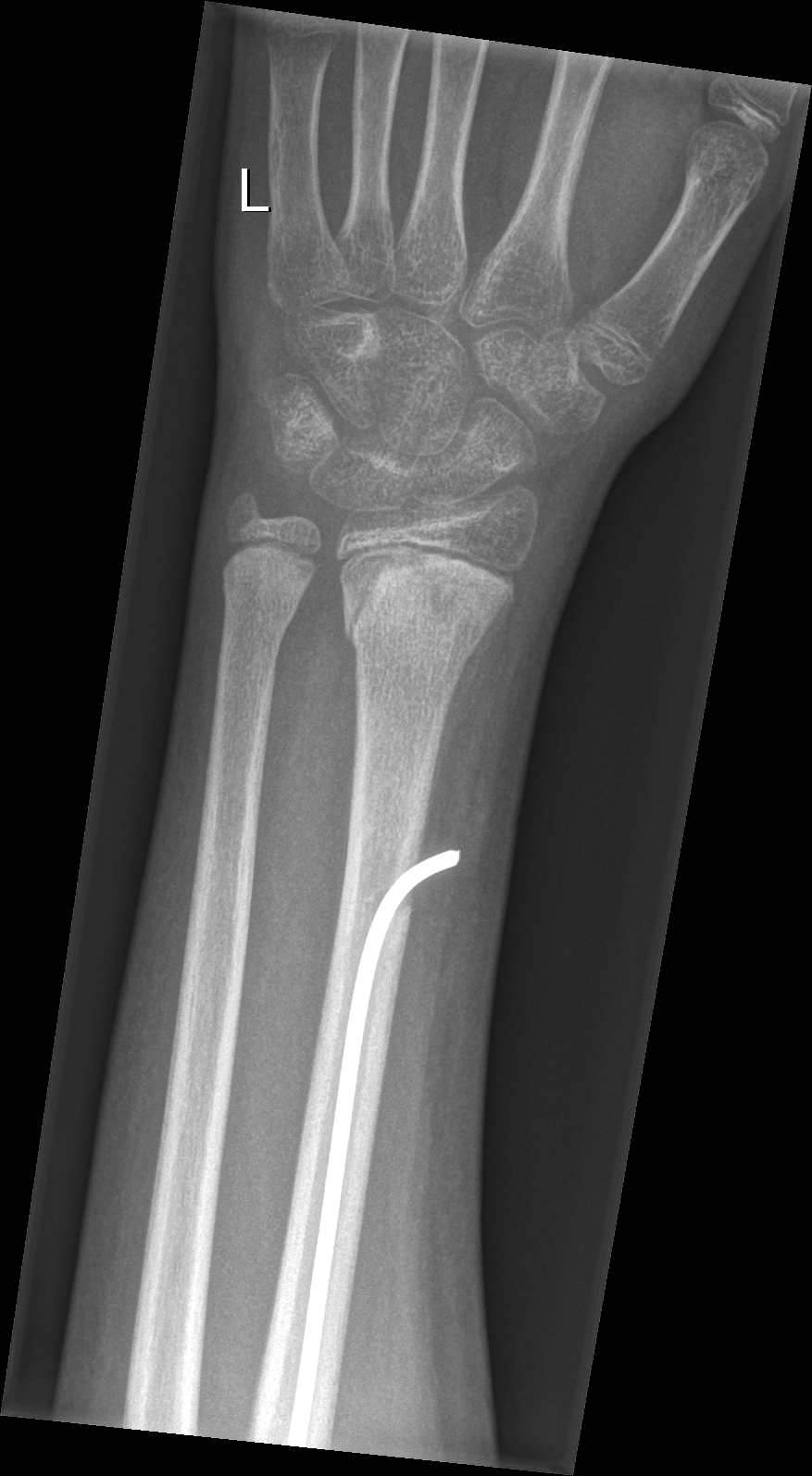

Posteroanterior view | Lt wrist radiograph | subsequent exam
- AO/OTA classification: 23r-E/2.1; 23u-M/2.1.
- One metallic implant at 282,843,468,1448.
- Fx identified at 337,542,522,662; 222,533,322,633.
- Osteopenia.